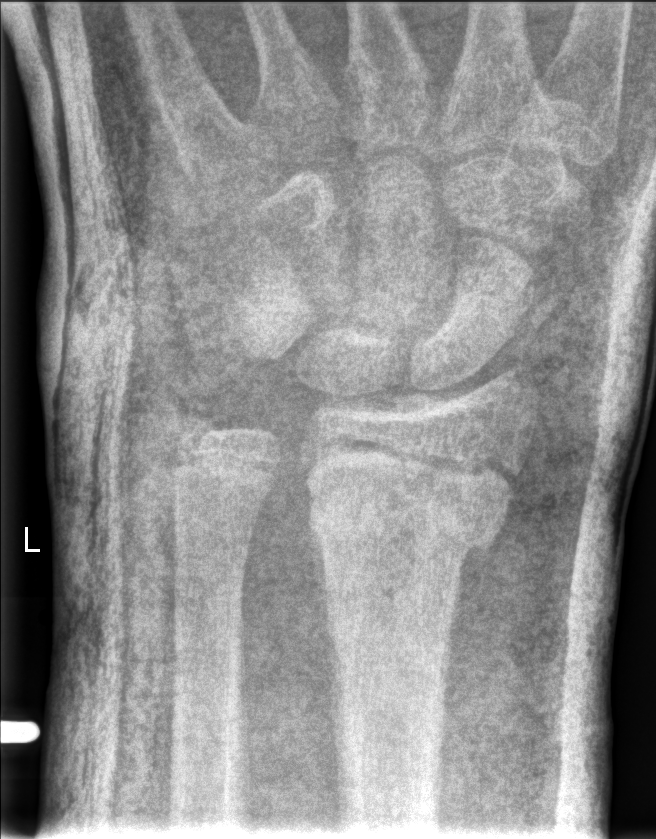
Lt wrist XR, PA/AP projection, follow-up, imaged through cast —
- Coordinates are [x1, y1, x2, y2] in image pixels.
- Fracture: [x1=308, y1=469, x2=511, y2=562].